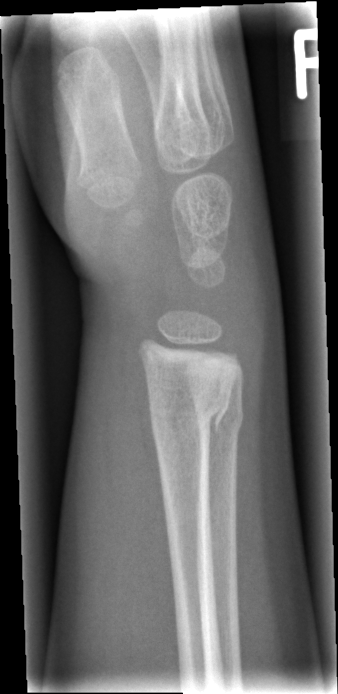 Rt plain radiograph of the wrist, lat view, 338x694
AO code 23r-M/3.1; 23u-M/2.1. Bone fracture identified at [x1=148, y1=390, x2=233, y2=447], [x1=193, y1=396, x2=247, y2=441].